Left pediatric wrist radiograph · lateral projection — 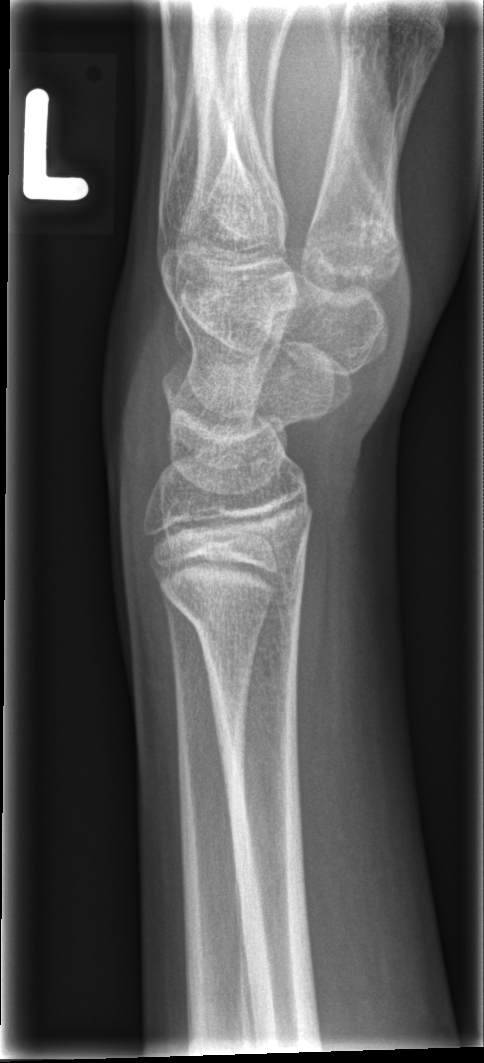

One bone fracture at (156, 568, 310, 655).